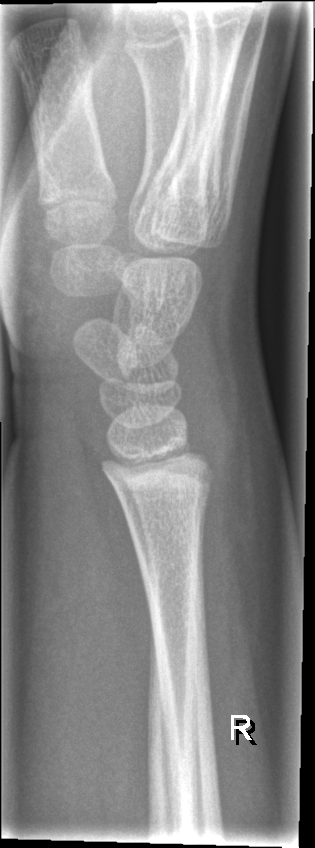

R wrist radiograph, lat view, age 5.7 y, female, Siemens.
No fracture annotation.